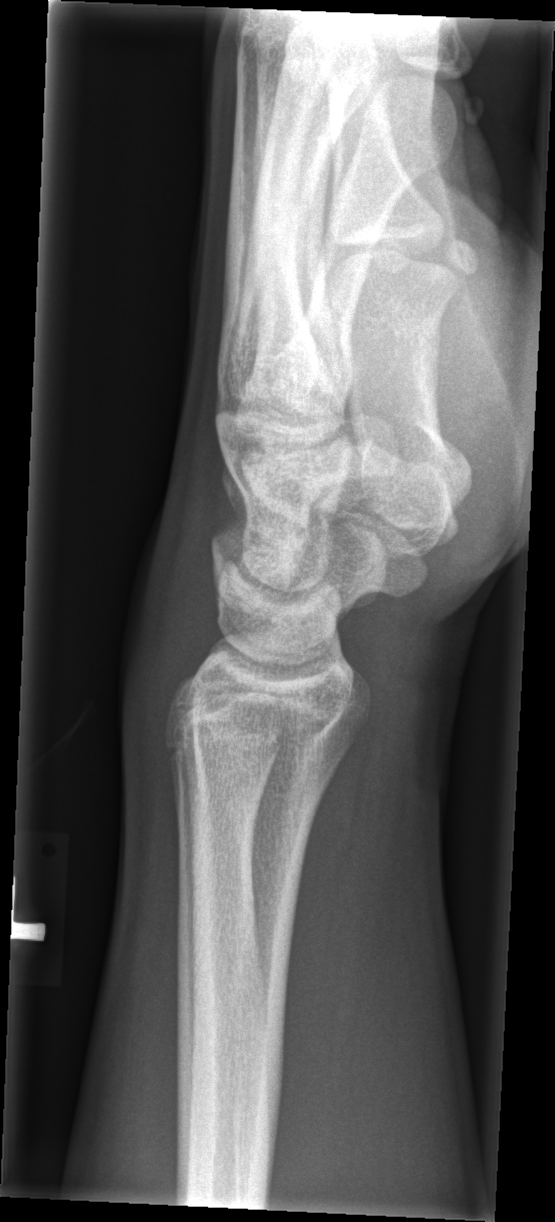 Lat | left wrist plain film | 16.7y M | acquired on Siemens | 555x1222
bone fracture = none labeled